PA/AP, L wrist X-ray, 12.1y M:
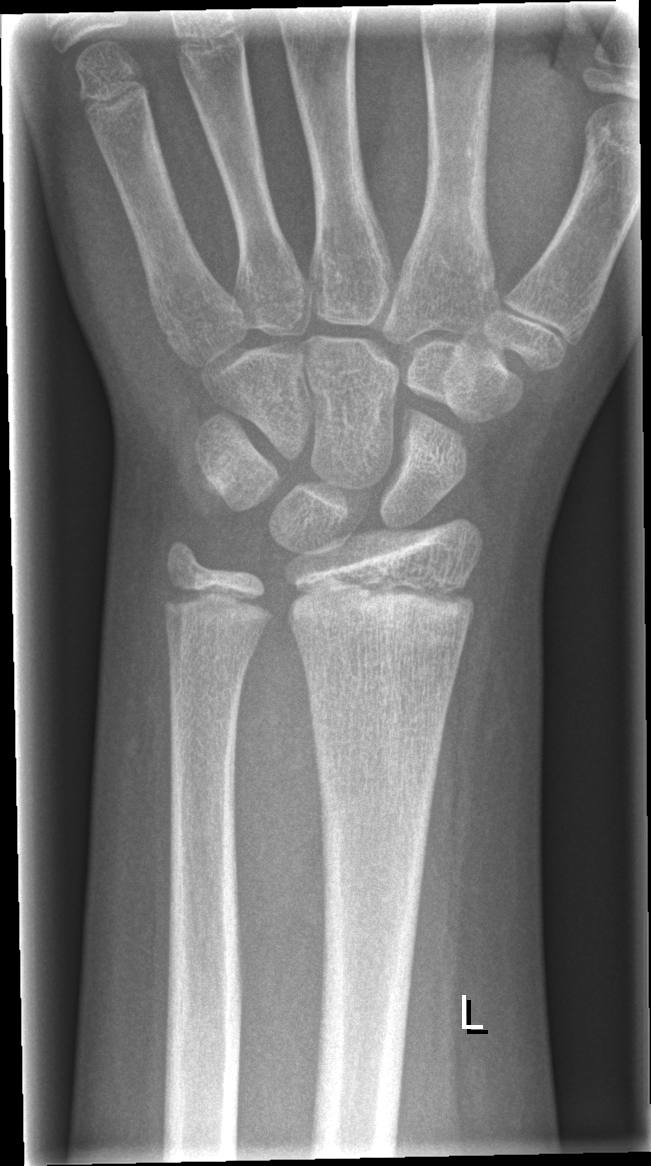

* No fracture labeled.